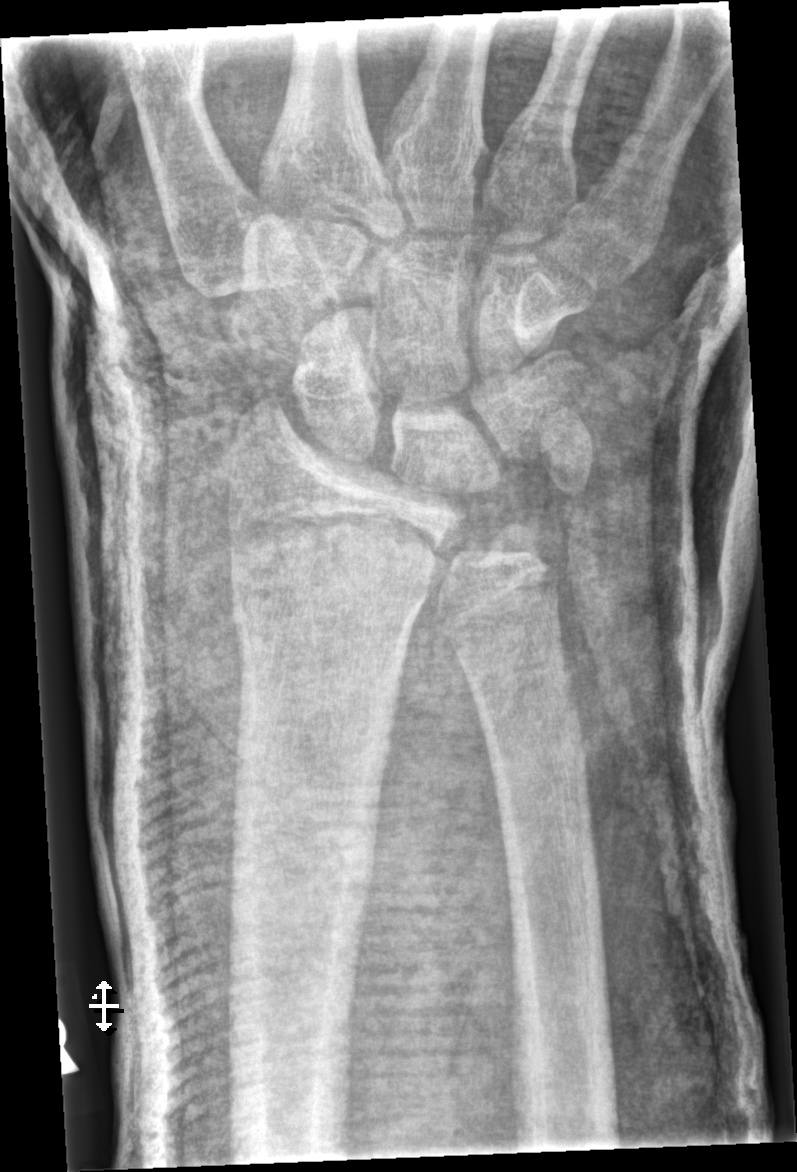

PA/AP; right wrist radiograph; 15.8y M; follow-up study; cast present
• Pixel coordinates, top-left origin, xyxy.
• Fracture identified at (221, 497, 454, 595).